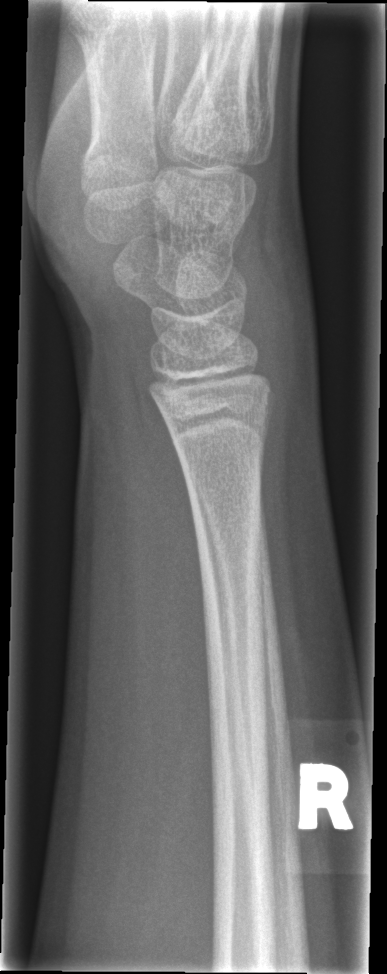 Lat projection · right wrist plain radiograph of the wrist · girl, 8.7 yo.
One soft tissue abnormality at 237 224 320 422. No Fx annotated.